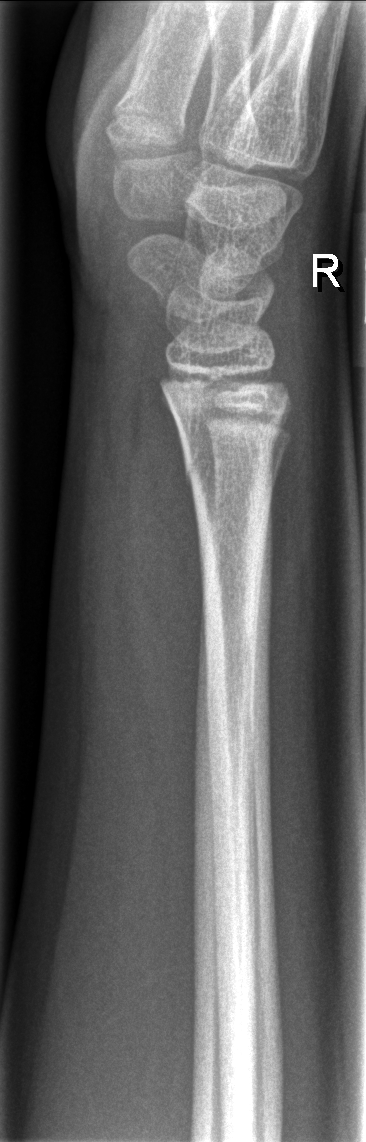

Right wrist plain radiograph of the wrist · lat projection · 366x1142
FINDINGS: One pronator quadratus fat-pad sign at (left=124, top=370, right=204, bottom=818). Bone fracture: (left=178, top=413, right=289, bottom=502).